R wrist plain film, lat view, 3y F, subsequent exam, imaged through cast 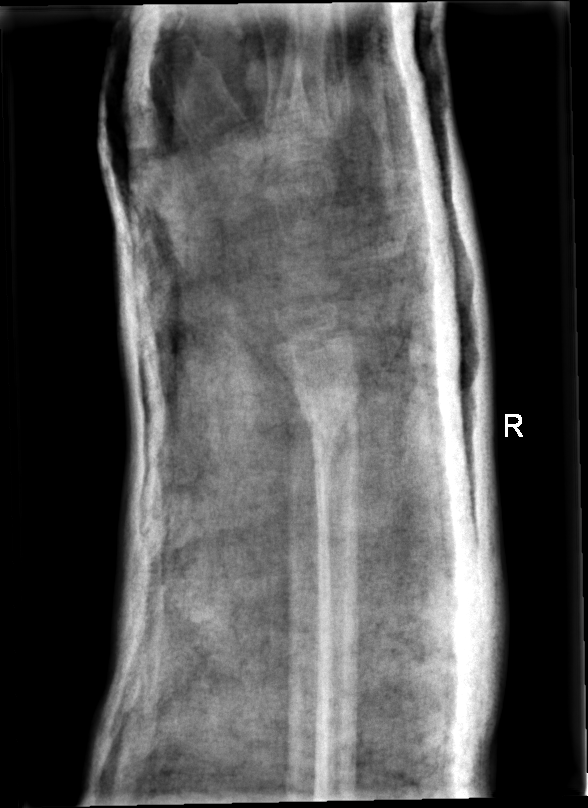
* One bone fracture at (299, 374, 365, 447).